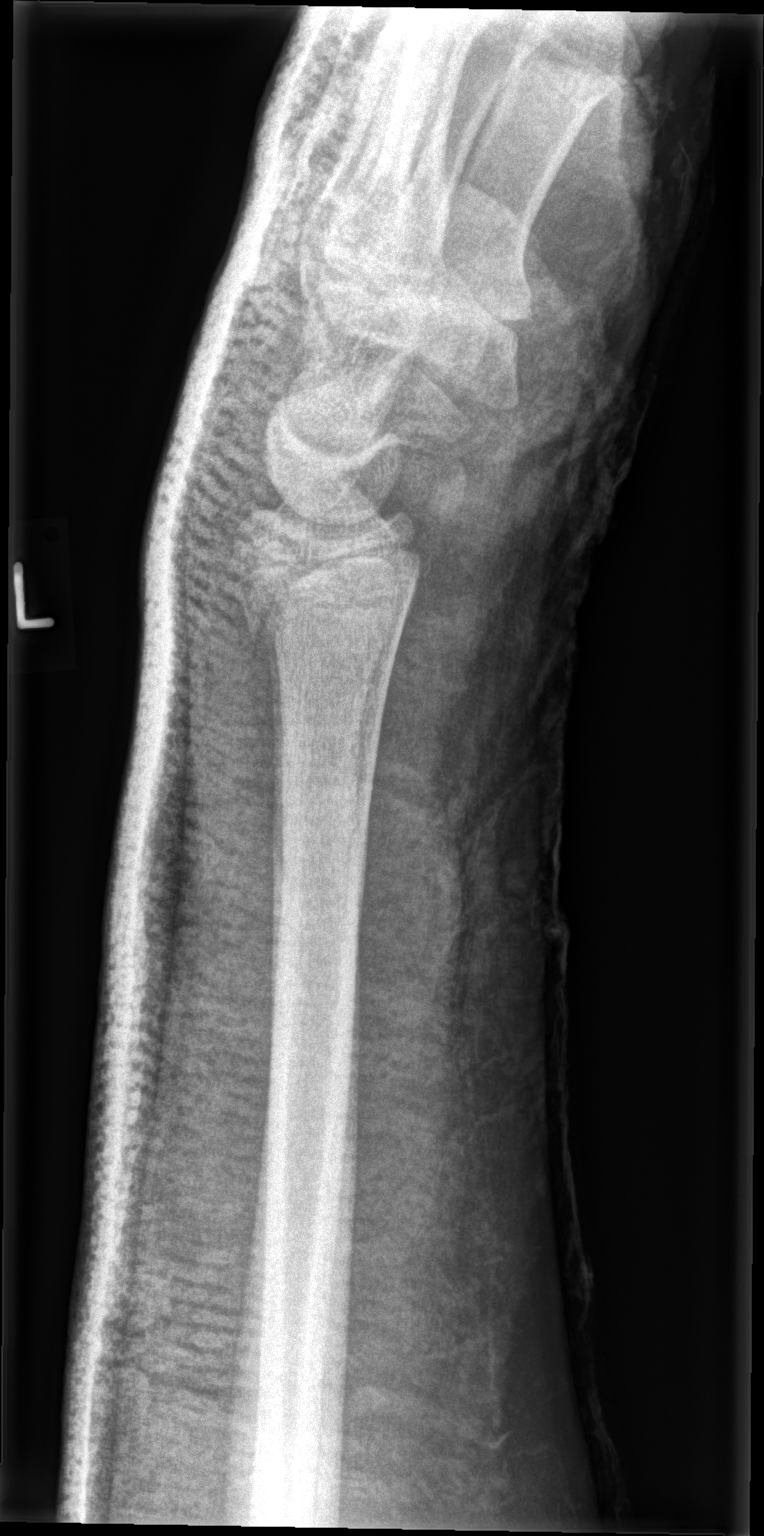
Lt wrist XR | lateral projection | pediatric patient (male, age 13.9) | follow-up.
AO code 23r-E/2.1. Fracture: [x1=229, y1=536, x2=427, y2=655].